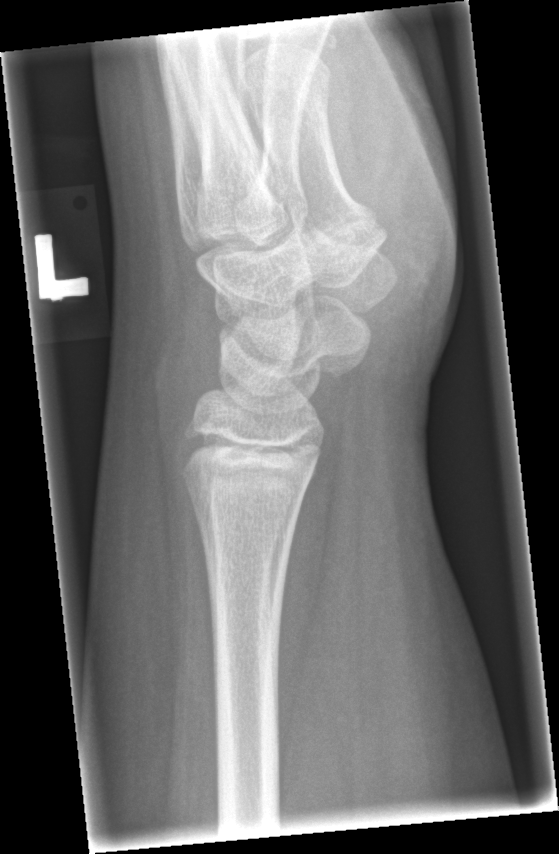
Lat projection, left wrist XR, age 10.2 y, girl
FINDINGS — No Fx annotated.